Rt pediatric wrist radiograph · PA/AP · male, 11.4 yo · presentation radiograph

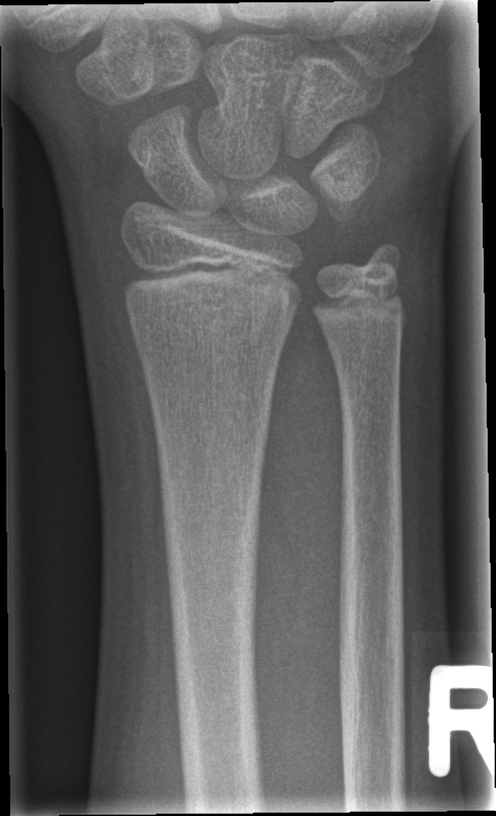

Bone fracture: present but not clearly seen in this view